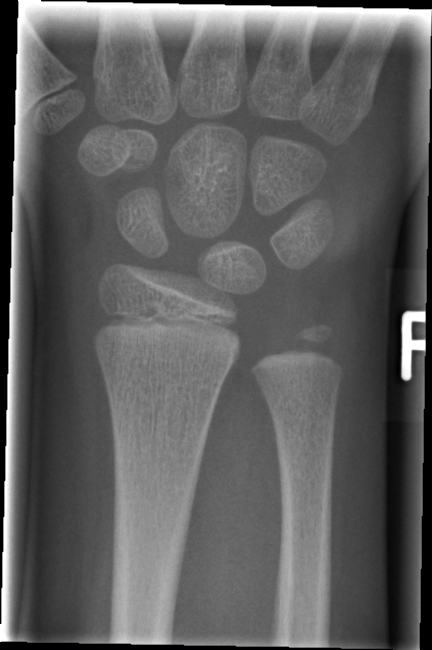
Posteroanterior projection · Rt wrist XR · 8.2y F —
No fracture bounding box.